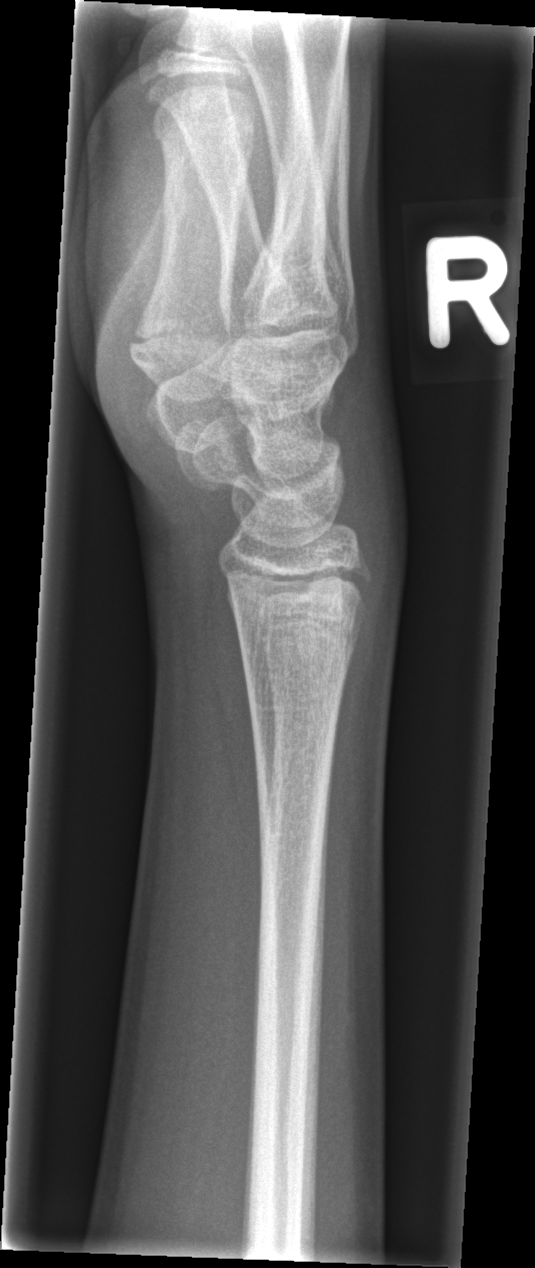
R wrist XR; lateral projection.
fracture: none labeled